Lat projection · left wrist X-ray · follow-up study 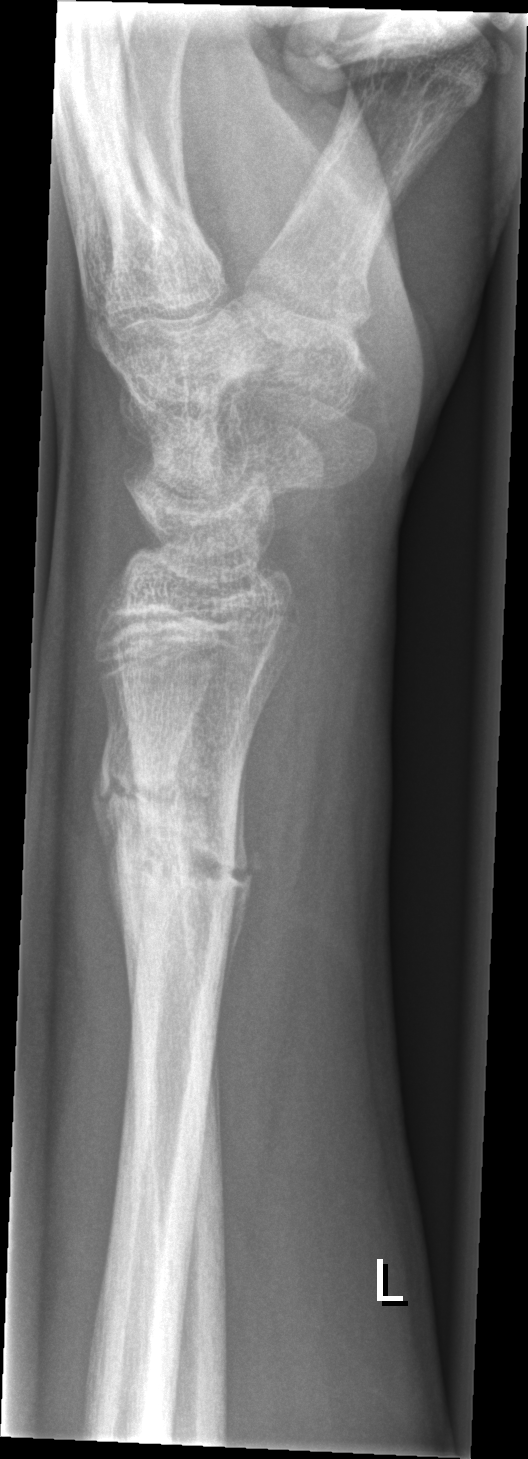 Q: Bone density?
A: Reduced bone mineral density
Q: Locate any fractures.
A: Two fractures at (left=95, top=729, right=189, bottom=825); (left=125, top=831, right=245, bottom=906)
Q: AO code?
A: AO/OTA classification: 23-M/3.1
Q: Any periosteal thickening?
A: Periosteal new bone: (left=215, top=743, right=261, bottom=1025), (left=91, top=759, right=127, bottom=944)